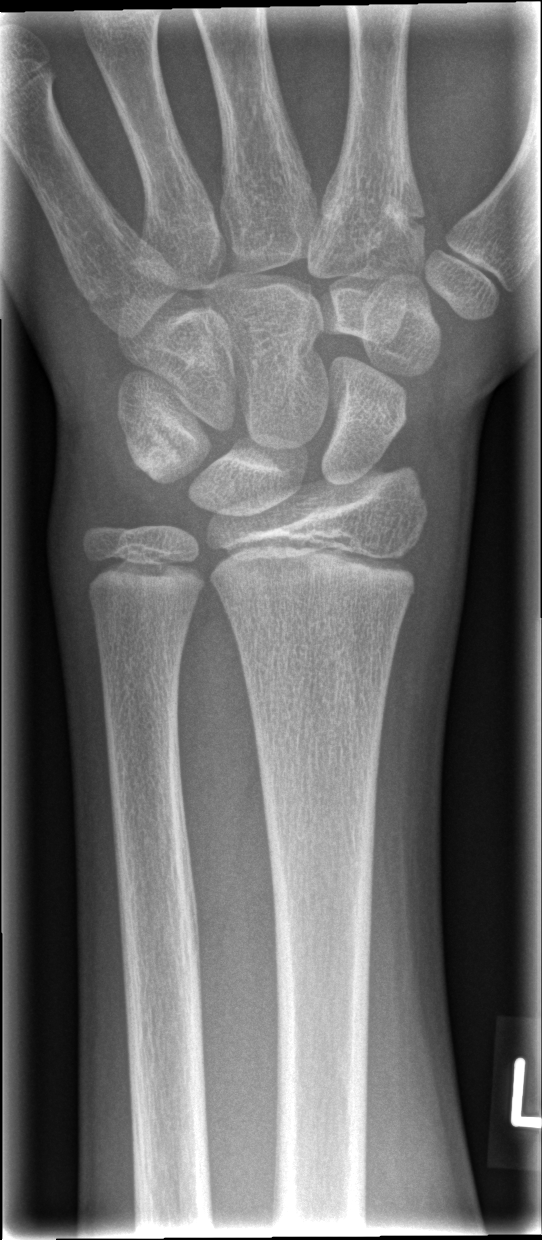

Posteroanterior, left wrist XR, pediatric patient (boy, age 13.4), acquired on Siemens:
- No fracture bounding box.